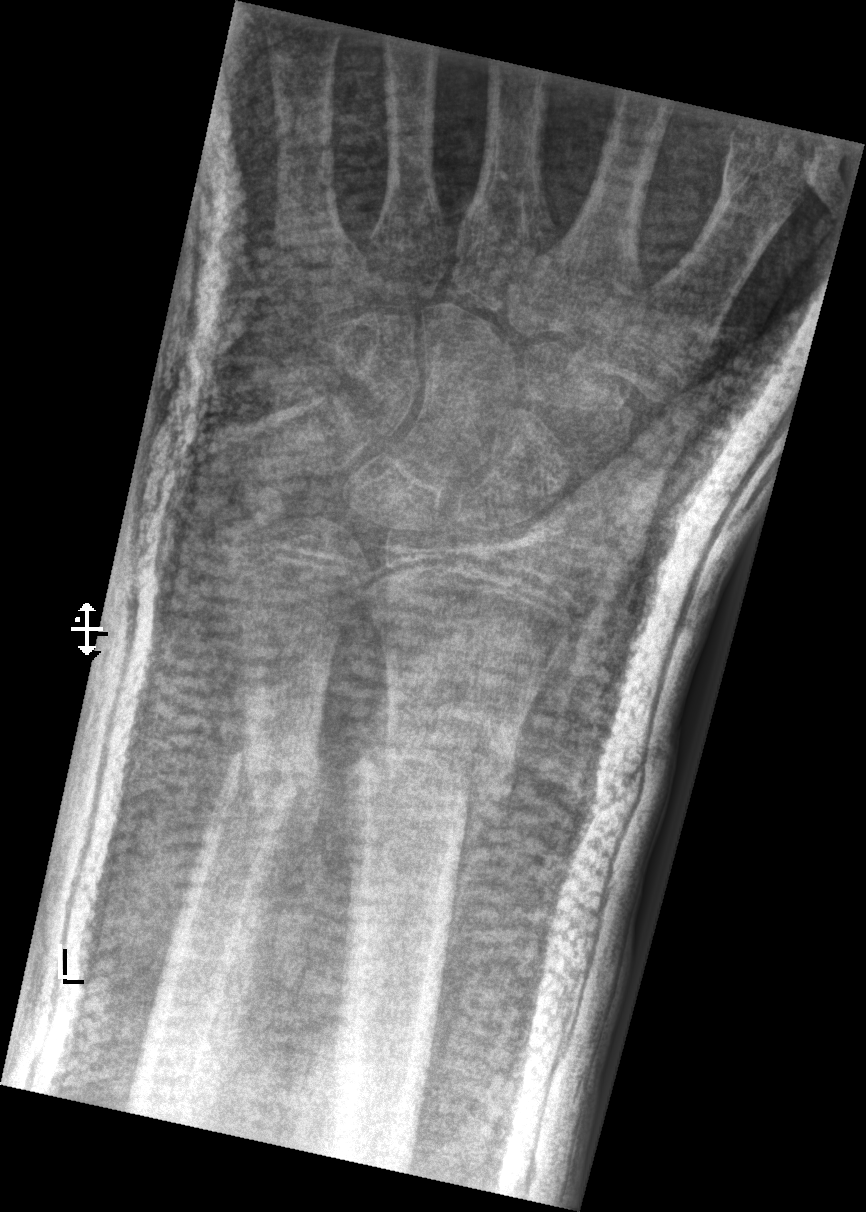
PA projection | Lt wrist plain film | male, 14.1 yo | in cast —
Q: Locate any fractures.
A: Two bone fractures at 355 719 519 836 | 222 719 325 822
Q: What is the AO/OTA classification?
A: AO/OTA classification: 23-M/3.1; 23u-E/7